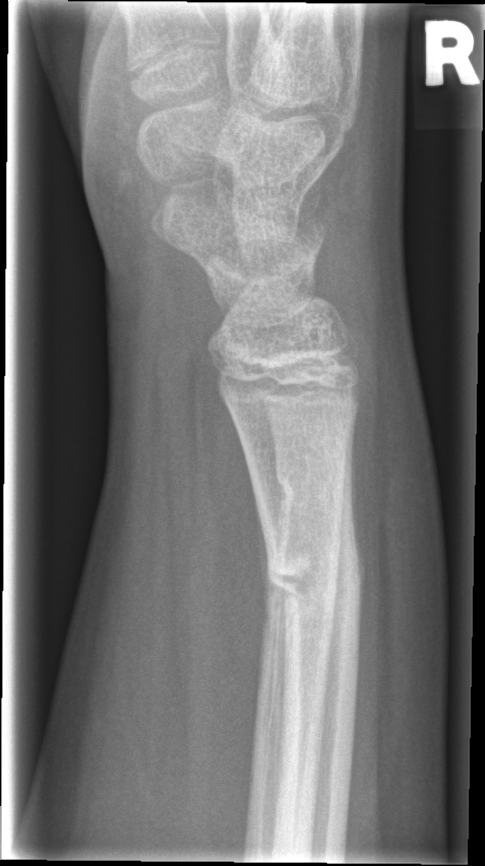

Right wrist plain film; lat; follow-up —
(bounding boxes in image-pixel xyxy)
Osteopenia = present
Fracture = 2 @ (265, 539, 365, 602), (272, 466, 347, 515)